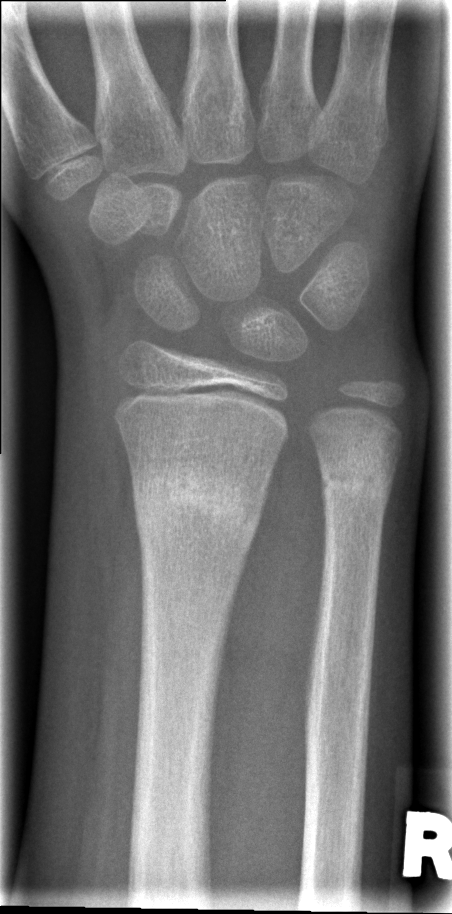

AP view | Rt wrist X-ray | girl, 8.1 yo | 65.1 mm image width:
fracture: 132 462 264 555
  318 455 394 505